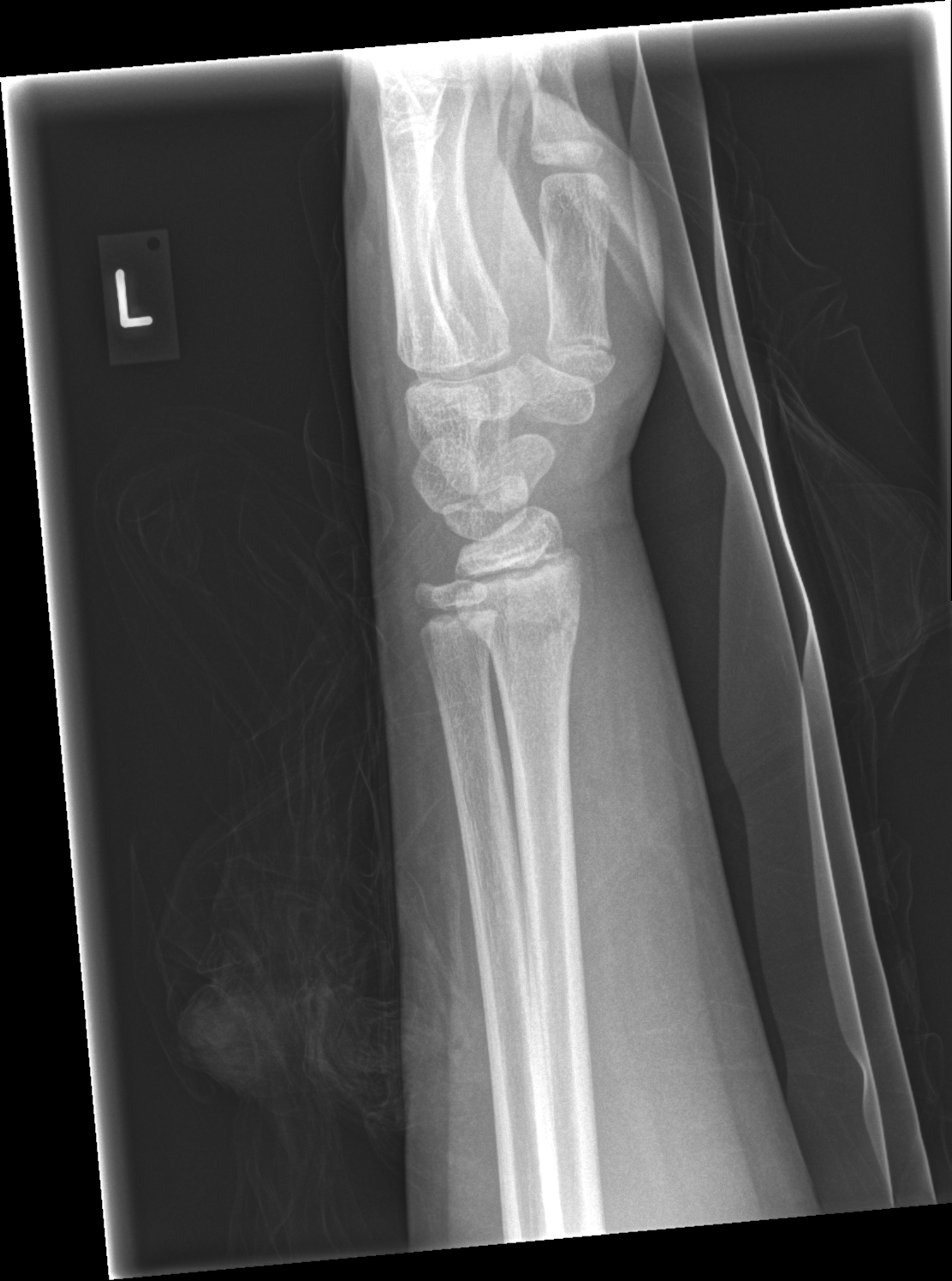

Lateral projection; L plain radiograph of the wrist; age 11.5 y, male
Fx: 1 @ bbox(454, 586, 589, 670)